Posteroanterior view | L wrist XR | age 10.5 y, male | follow-up study | image size 654x1067:

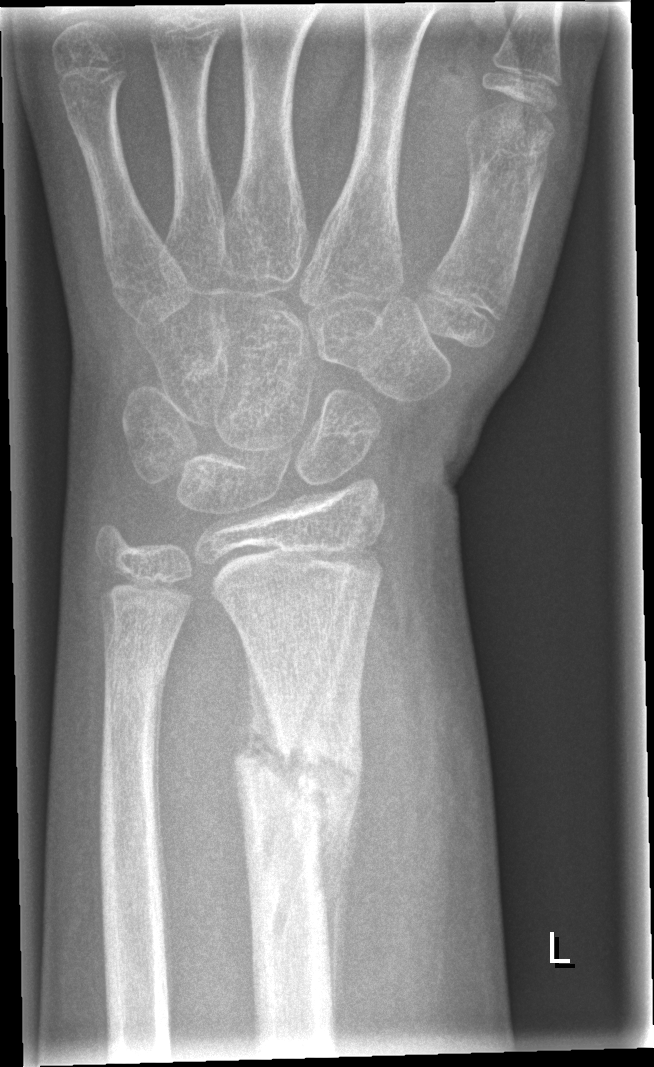

Coordinates are [x1, y1, x2, y2] in image pixels. Bone fractures — <230,709>-<365,825>; <100,655>-<172,716>. Osteopenia. Osseous anomaly identified at <289,497>-<389,754>. Soft-tissue finding — <337,610>-<494,1011>. Periosteal reaction identified at <311,719>-<367,1043> <239,631>-<295,790> <151,667>-<173,1022>.